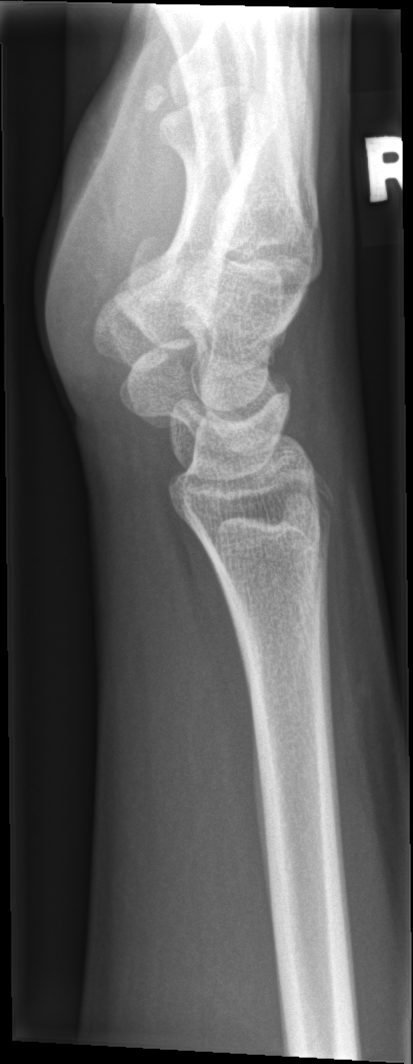
Lat projection | Rt wrist radiograph | 15.3-year-old girl:
bone fracture: none labeled